Lt plain radiograph of the wrist; lat.
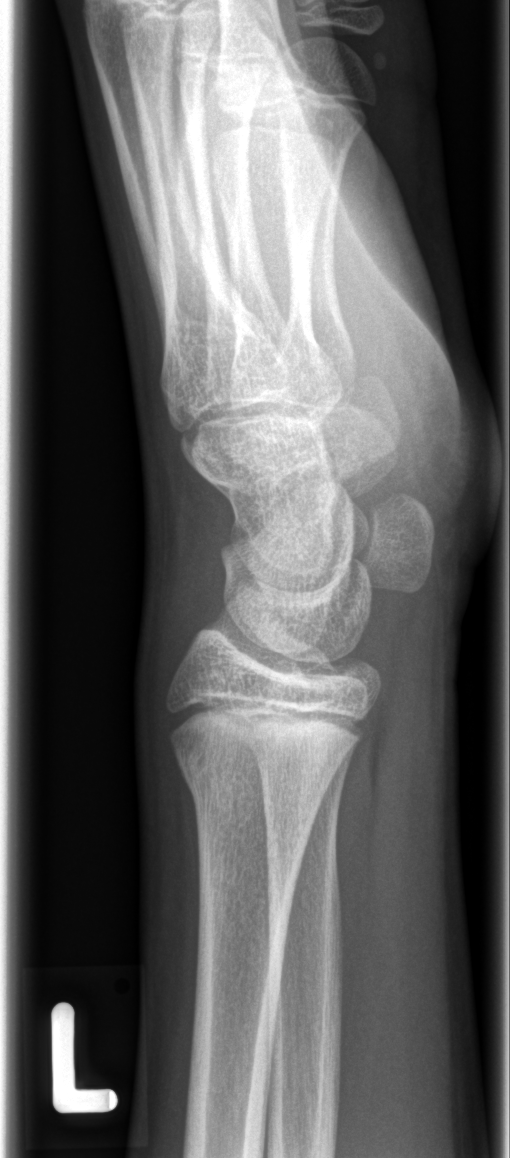
• Bone fracture — bbox(172, 738, 337, 817).